PA/AP | L wrist plain film | age 11.9 y, male

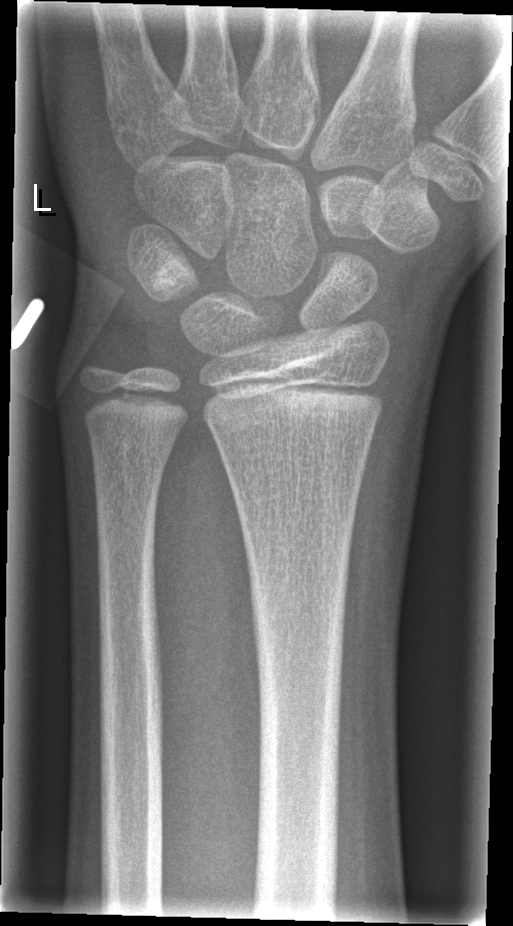   fracture: none labeled